R plain radiograph of the wrist, lateral projection, female, 13.6 yo, detector: Siemens:

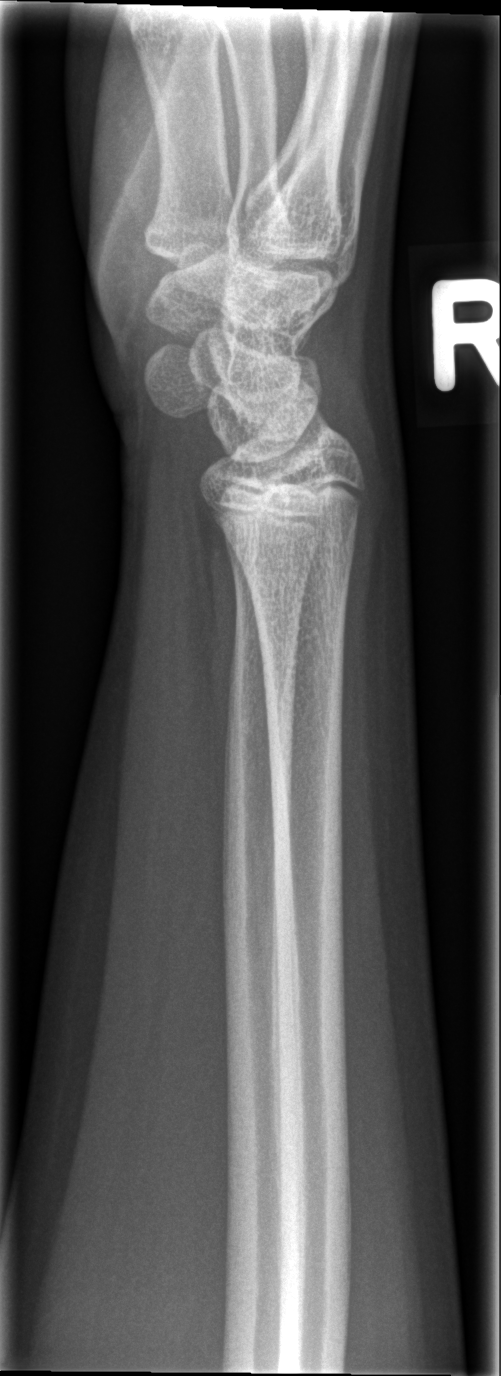

FINDINGS: Fracture: none labeled.